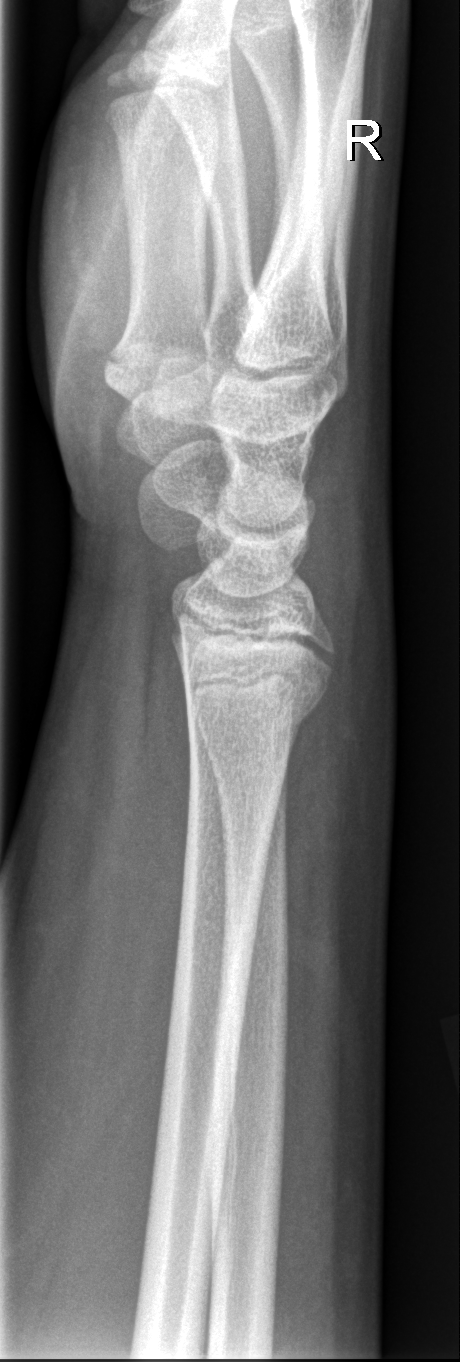

Right wrist plain film; lateral view; 12.1-year-old girl; index exam; detector: Siemens; image size 460x1362.
Pixel coordinates, top-left origin, xyxy.
Fx identified at (left=182, top=668, right=328, bottom=755).